PA projection · Lt wrist plain film · age 12.9 y, boy · initial study:
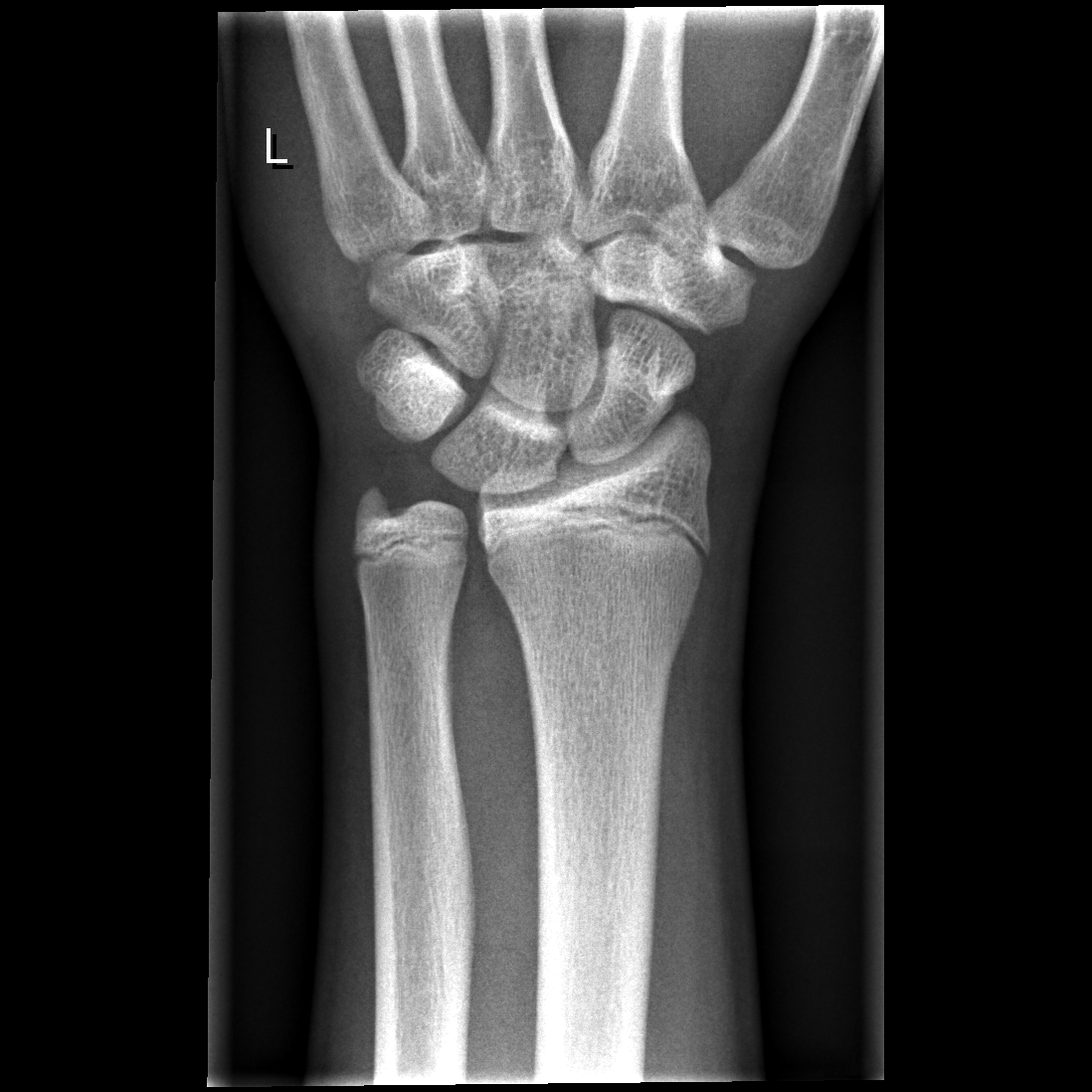 {
  "fracture": "none labeled"
}